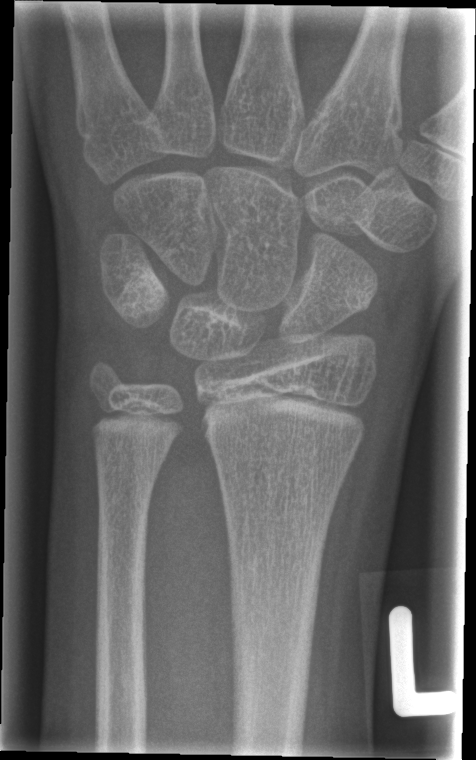

Left wrist XR, AP, age 10.9 y, boy, index exam, Siemens —
Q: Fracture present?
A: No Fx annotated